Lateral projection | R wrist plain film | male, 11.1 yo: 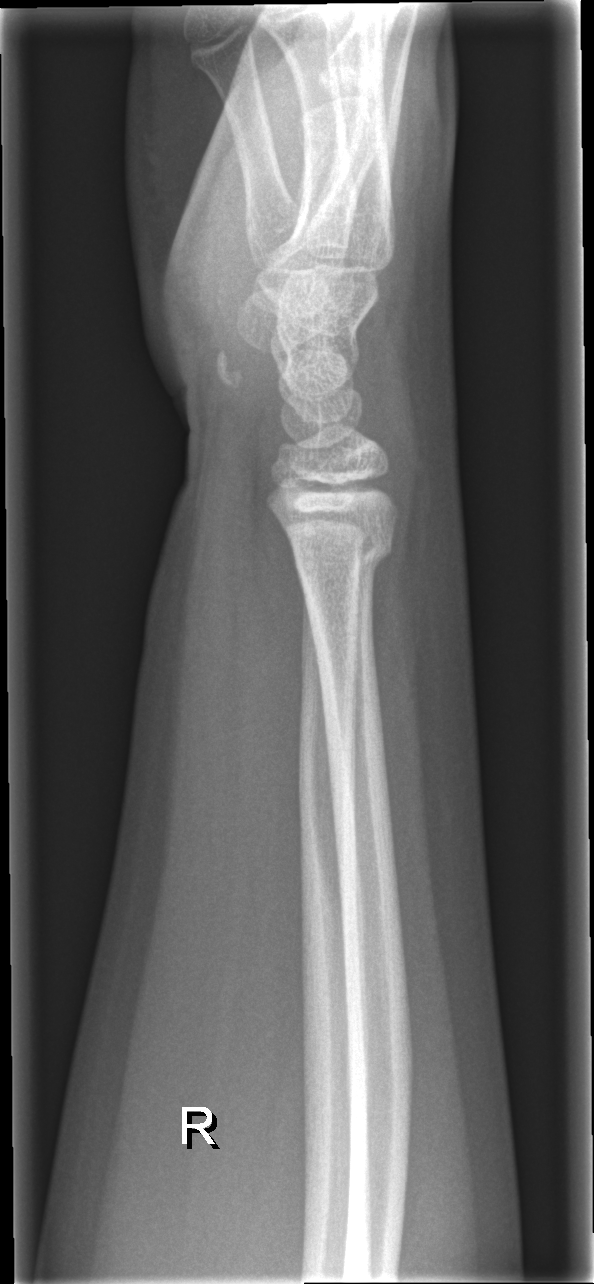

bone fracture = 1 @ (286, 524, 399, 584)
AO/OTA = 23r-M/2.1